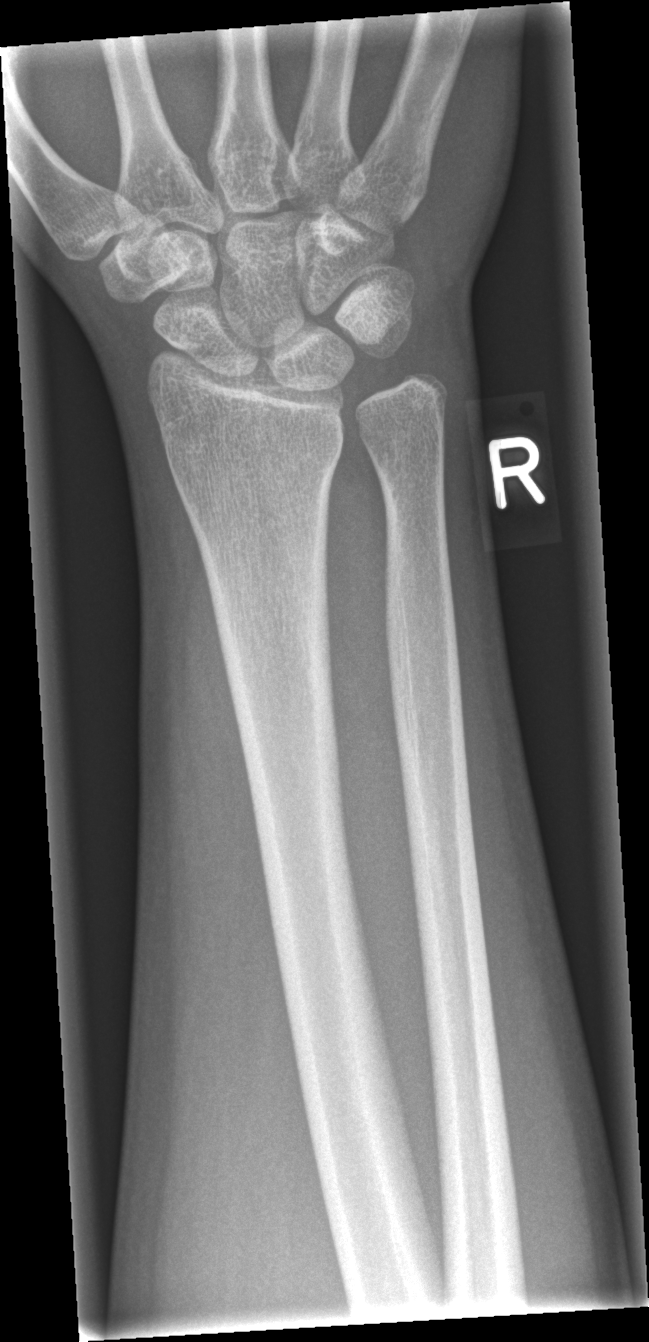 Right wrist plain radiograph of the wrist · PA/AP projection · 16.3y F · initial study · acquired on Siemens · image size 649x1342:
(pixel coordinates, top-left origin, xyxy)
Q: Bone variants present?
A: One bone anomaly at [x1=370, y1=352, x2=456, y2=417]
Q: Locate any fractures.
A: Fx: none